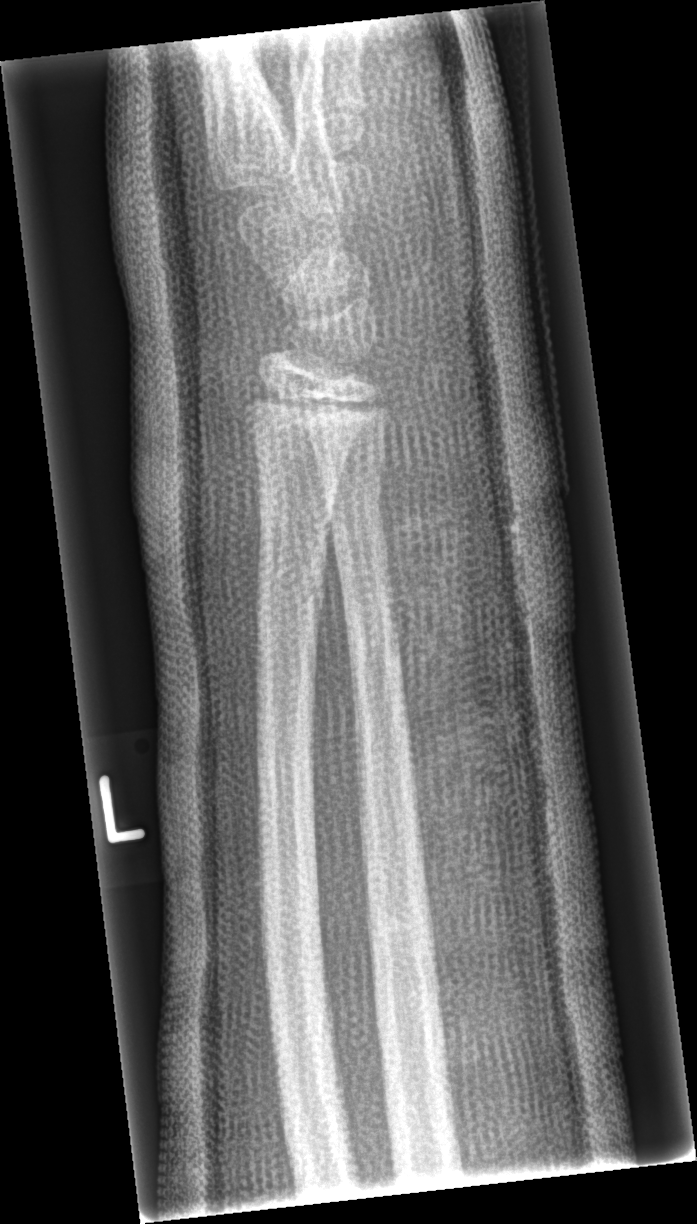
Lat · Lt pediatric wrist radiograph · subsequent exam · in cast · detector: Siemens · 697x1224 —
Q: Any fracture seen?
A: Fx present but not clearly seen in this view